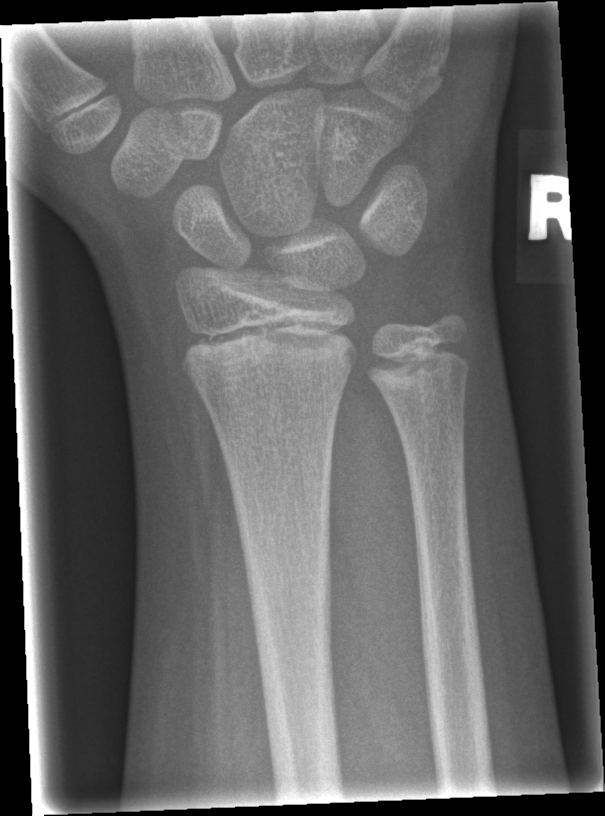 PA · right wrist radiograph · index exam —
Q: Fracture present?
A: Fx: none